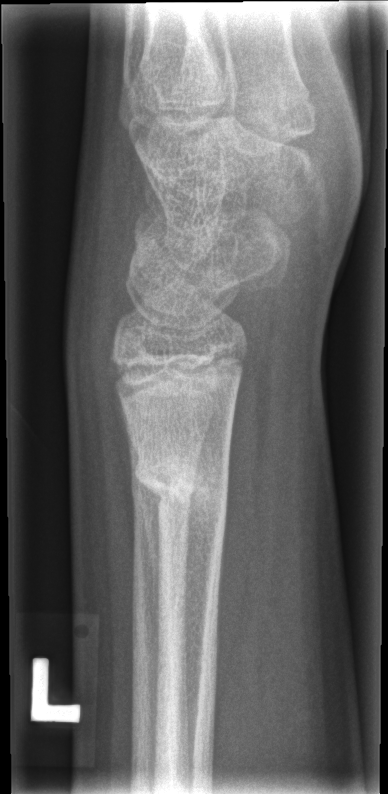

Lateral; Lt wrist XR; boy, 13.9 yo; subsequent exam —
FINDINGS — Osteopenic. Periosteal reaction: [140, 489, 162, 636]. Bone fracture identified at [131, 459, 233, 511].